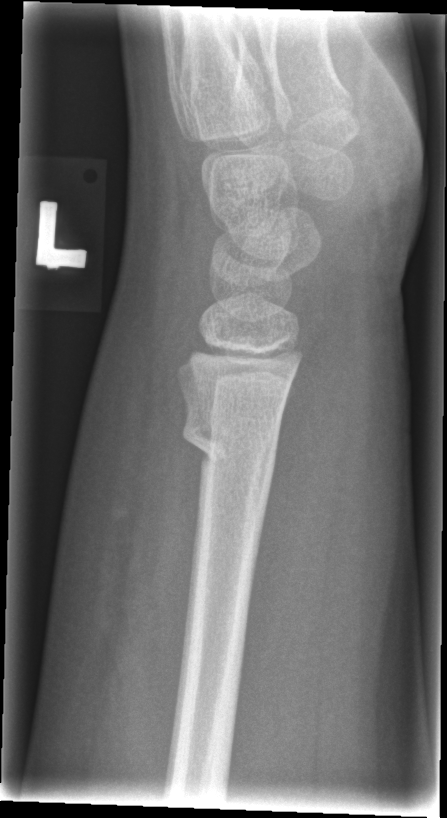

Lateral view · left wrist XR —
(coordinates are [x1, y1, x2, y2] in image pixels)
Q: Locate any fractures.
A: One bone fracture at (179, 415, 281, 481)
Q: Any soft-tissue swelling?
A: Soft tissue abnormality identified at (45, 280, 210, 690)
Q: Is the pronator sign positive?
A: One pronator quadratus fat-pad sign at (238, 329, 351, 688)